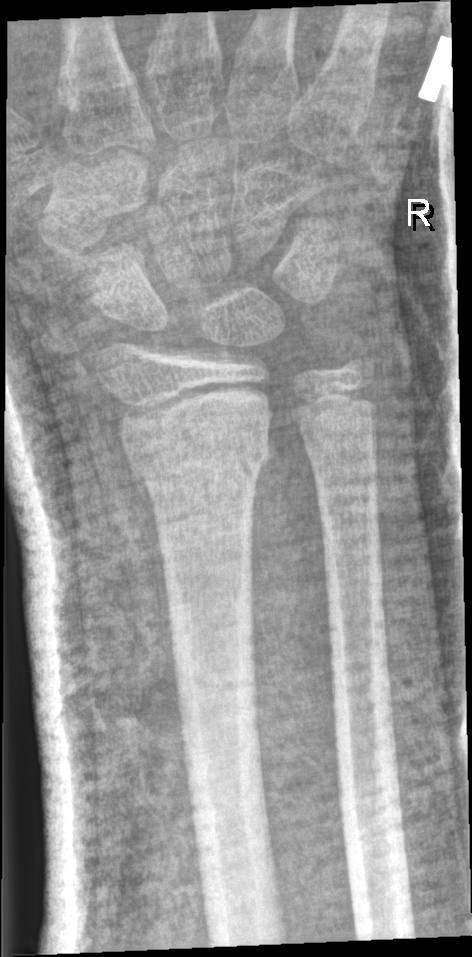
Posteroanterior view · R wrist XR · age 11 y, boy · follow-up study · 472 by 957 pixels —
(bounding boxes in image-pixel xyxy)
AO/OTA = 23r-M/3.1; 23u-E/7
Fx = <119,400>-<274,494>